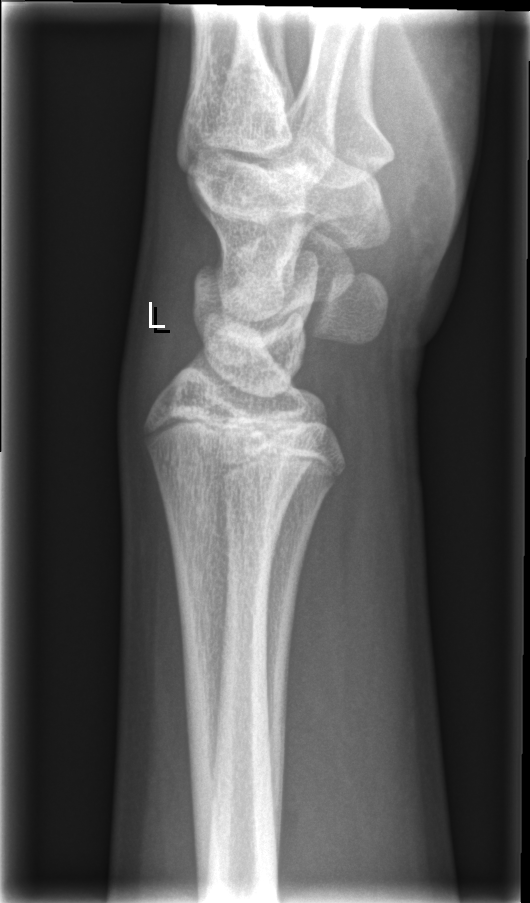 Lateral | Lt wrist X-ray | age 14.8 y, female | initial study.
Fracture: none labeled.